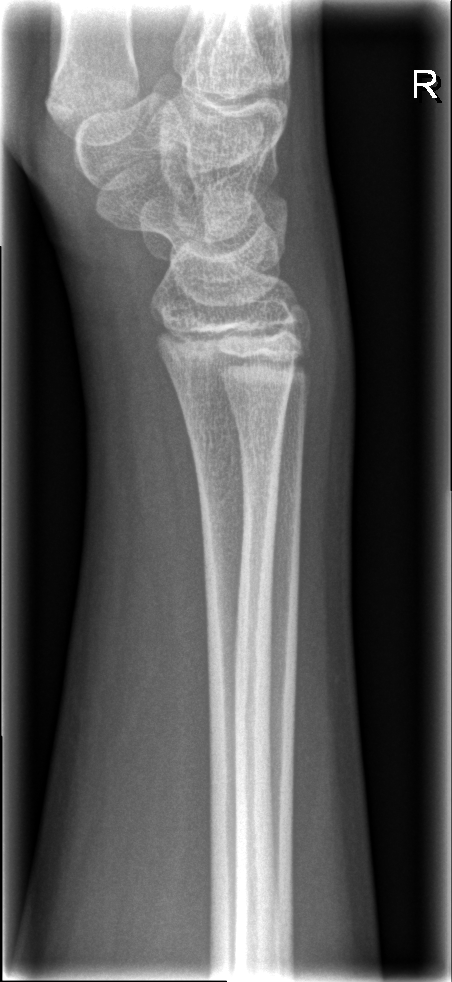 Right wrist X-ray | lat view | girl, 12.6 yo | initial study | Siemens.
* Fracture: none labeled.